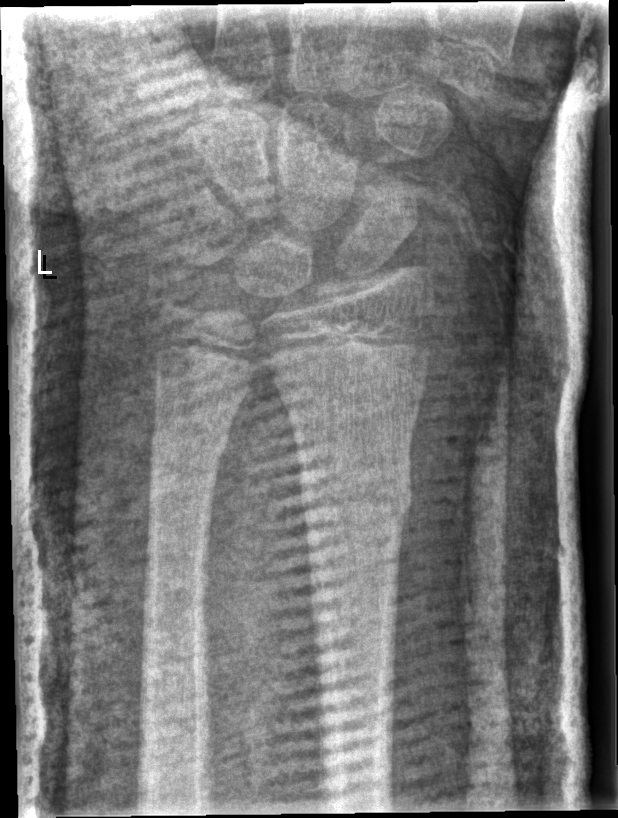
Frontal projection · left wrist plain film · cast present · 618x818 —
Fx identified at (298, 453, 415, 523), (144, 422, 232, 462).